Right wrist XR | lat projection | follow-up study:

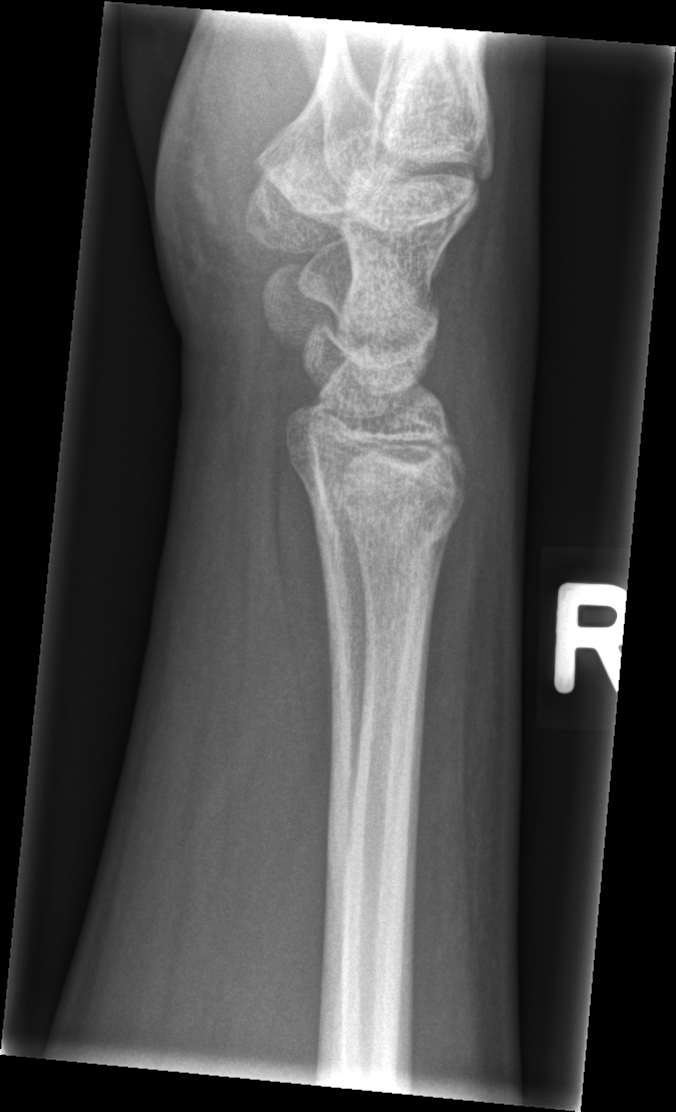
FINDINGS — AO code 23r-M/2.1. Fracture: [x1=304, y1=465, x2=461, y2=553].